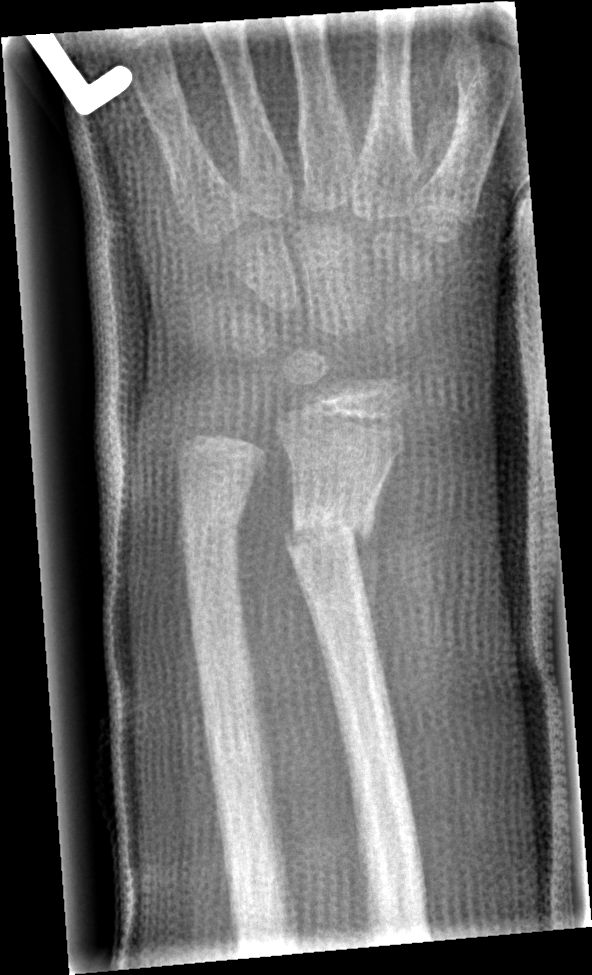 AP projection; left wrist radiograph; cast in situ:
Periosteal thickening: bbox(348, 456, 395, 646). Two Fx at bbox(281, 485, 383, 571) bbox(173, 487, 253, 556).